PA projection; Lt plain radiograph of the wrist; image size 772x1106.
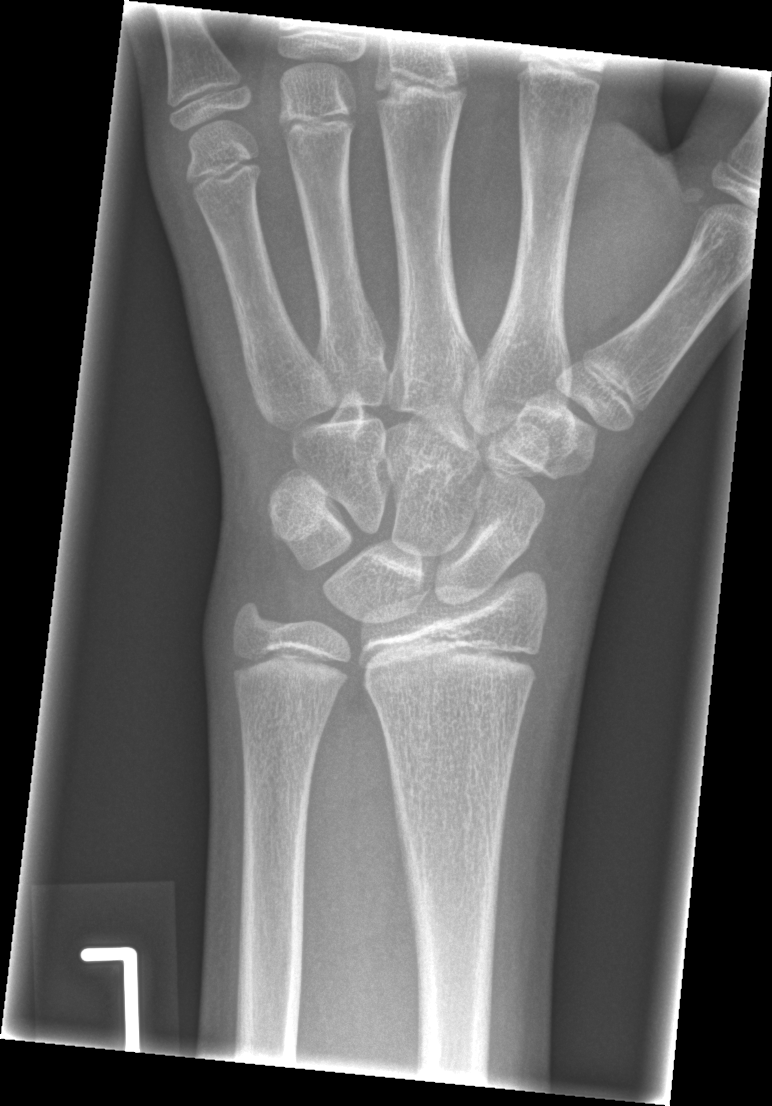
No fracture labeled.